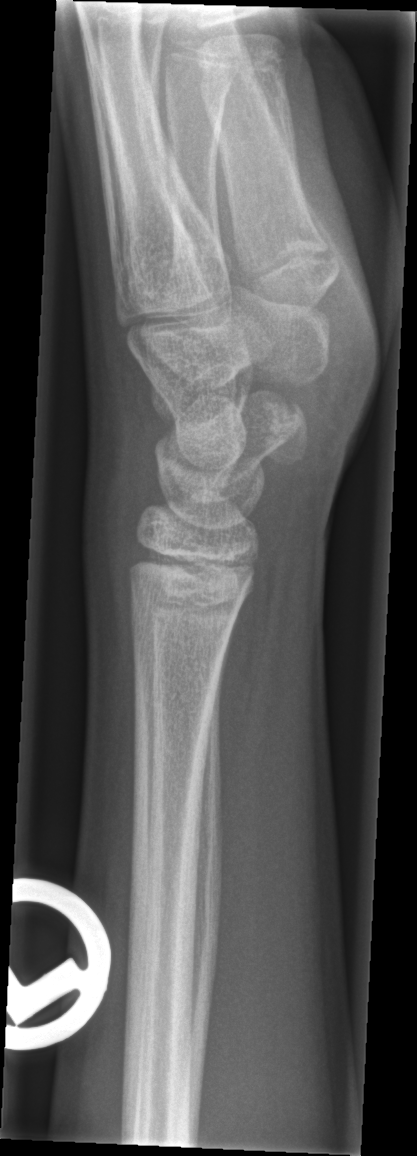 Lat view · left wrist X-ray · 13.2-year-old boy · acquired on Siemens · 60.0 mm image width:
No fracture annotation.